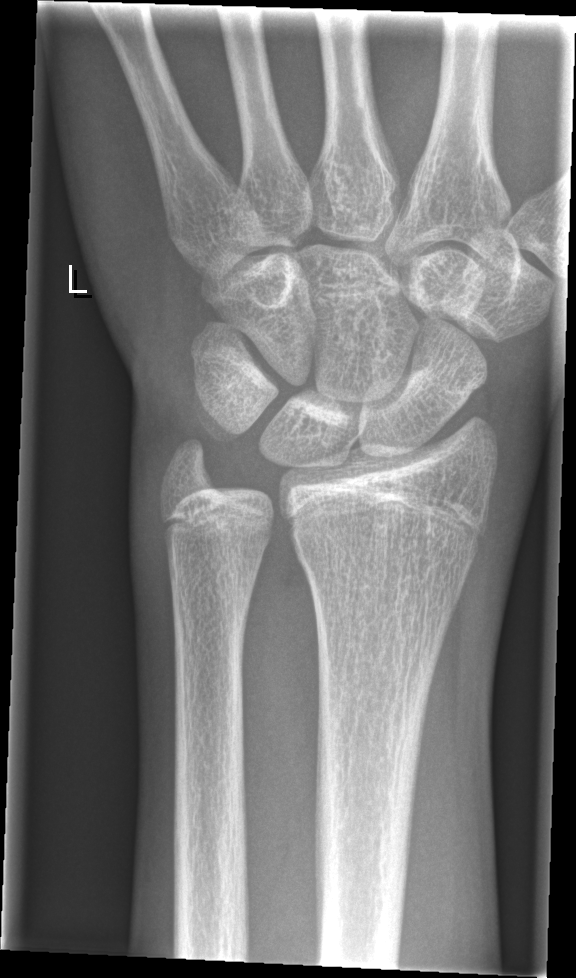

Lt plain radiograph of the wrist; frontal view; age 16.2 y, boy
FINDINGS — Fx: none.